L pediatric wrist radiograph · lat view · 15y F · findings marked uncertain by the reading radiologist
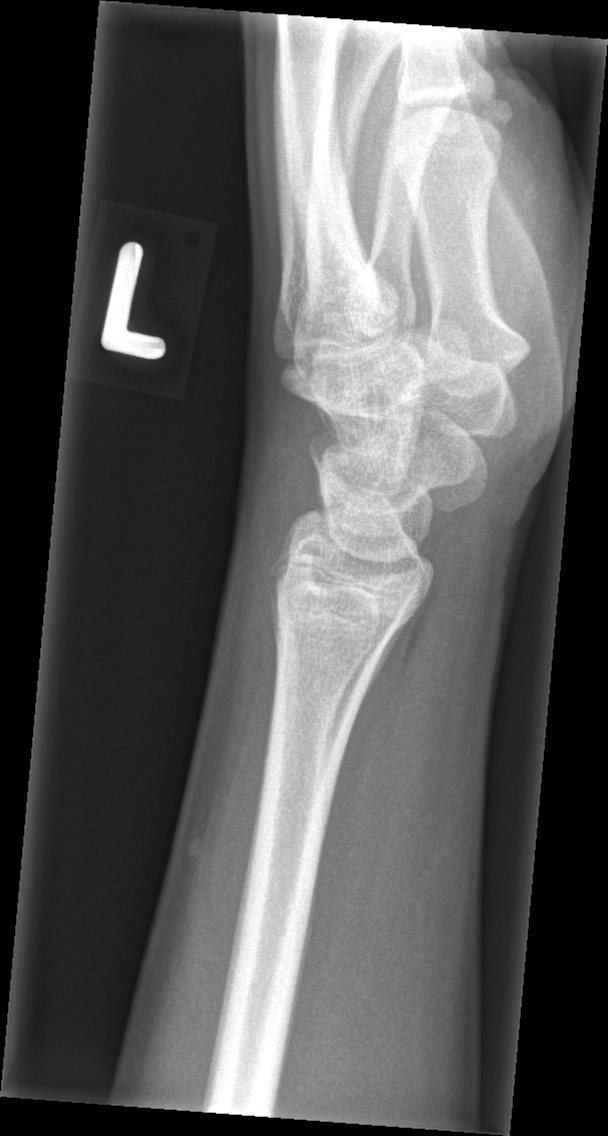

Findings: No fracture annotation.